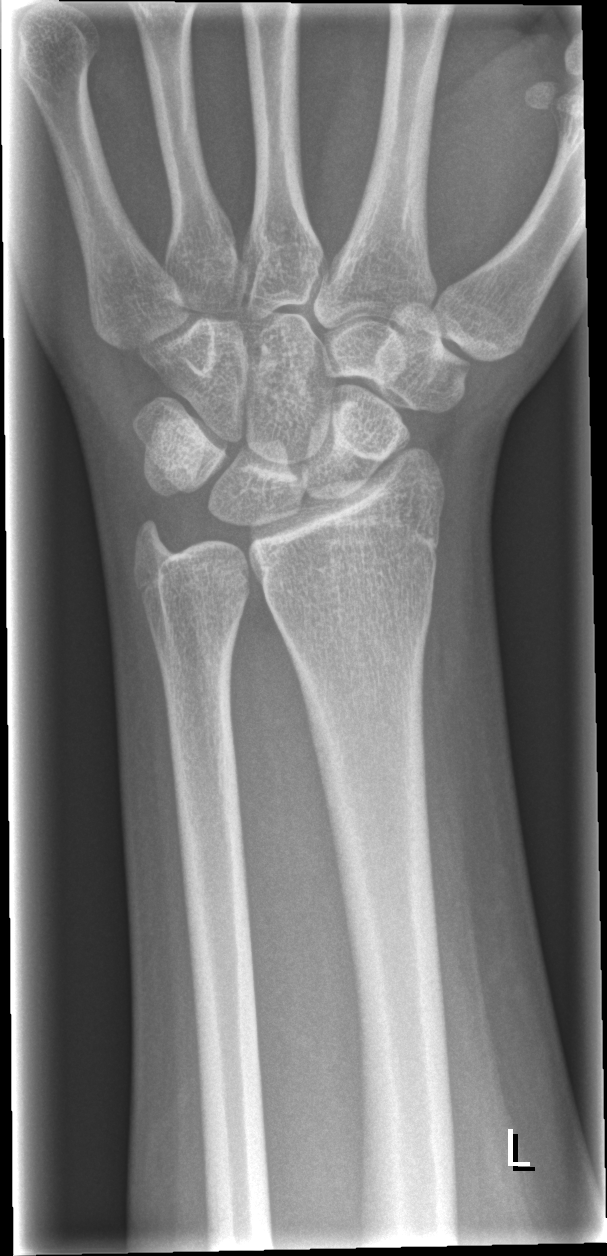 Left wrist X-ray | AP projection | pediatric patient (girl, age 15.4).
* No fracture bounding box.